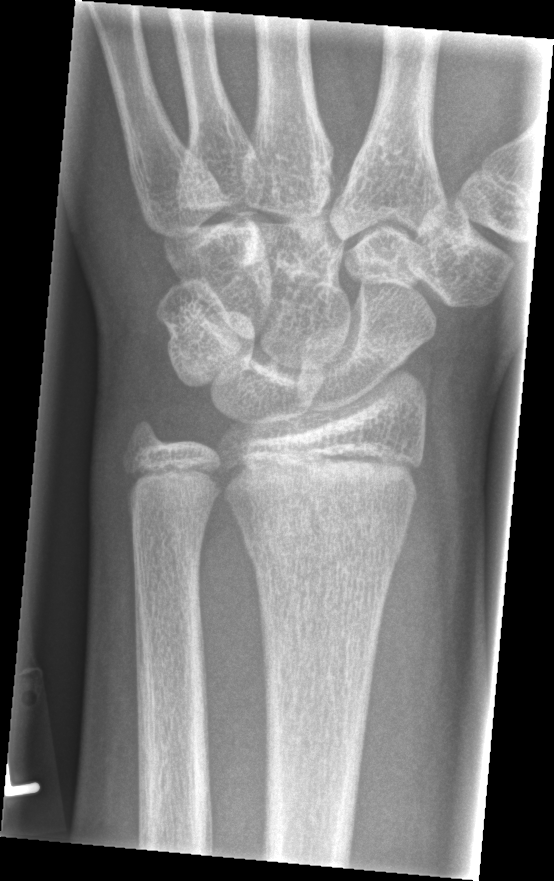

Left wrist XR; obl projection; pediatric patient (girl, age 11.3); image 79.8 mm wide
FINDINGS — Fracture — bbox(231, 486, 415, 577). AO/OTA classification: 23r-M/2.1.